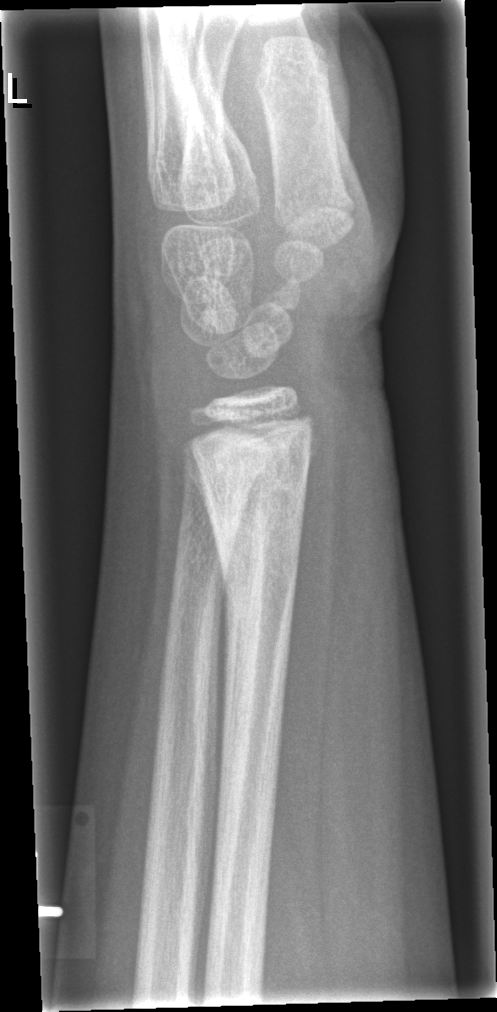
L wrist plain film | lateral view | 8.4-year-old female | 497 by 1012 pixels
(bounding boxes in image-pixel xyxy)
bone fracture = 1 @ 175,440,330,625